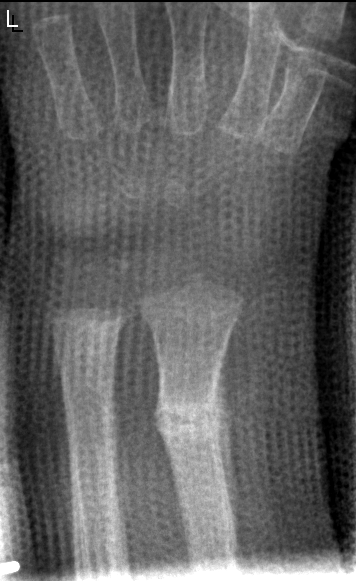
Frontal projection | left wrist XR | 1-year-old boy
FINDINGS — Periosteal reaction identified at 214,339,241,544. Fracture: 151,384,231,445.